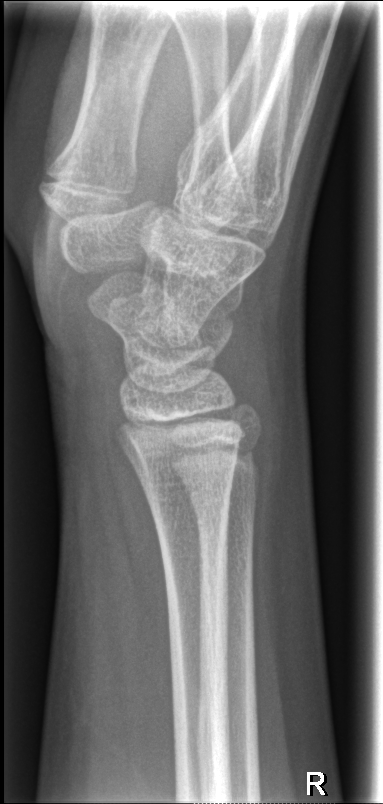

Rt plain radiograph of the wrist | lat view | detector: Siemens:
  fracture: none labeled